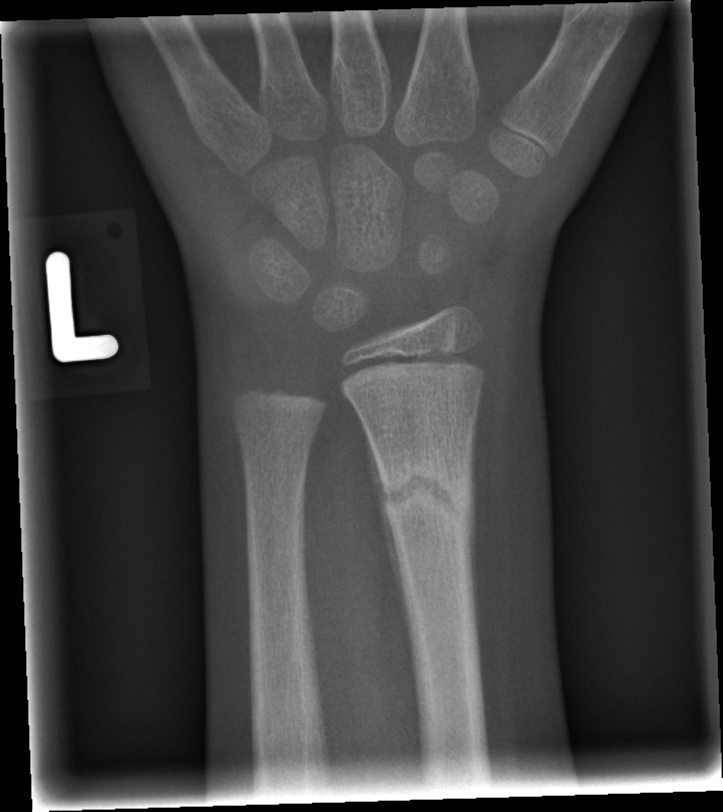 Posteroanterior, Lt wrist X-ray, pediatric patient (boy, age 8.4) —
(pixel coordinates, top-left origin, xyxy)
Periosteal new bone = (364, 428, 414, 651); (468, 420, 481, 650)
Bone fracture = 1 @ (377, 454, 479, 537)